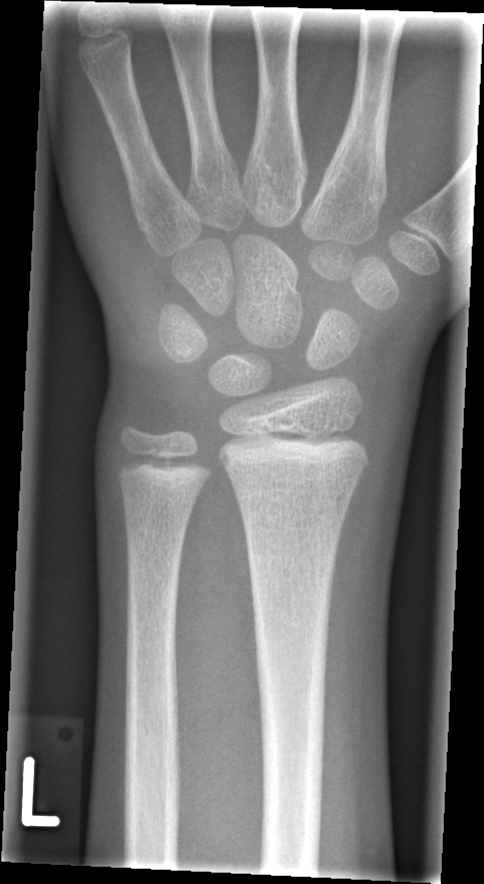 Posteroanterior projection, left pediatric wrist radiograph:
Fx: none.